Lateral projection; Rt wrist XR; 16.1-year-old girl —

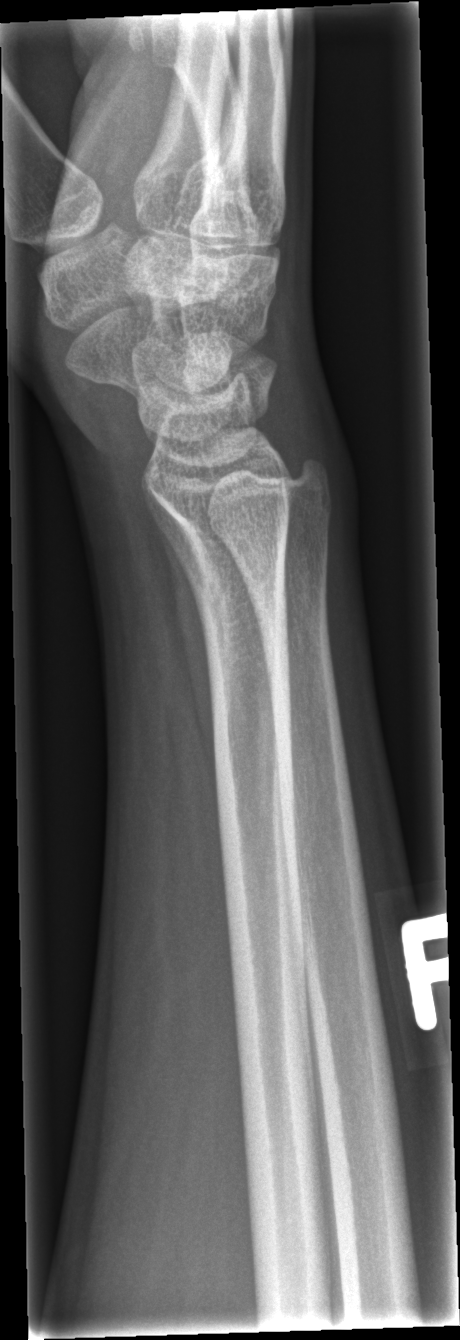
• No Fx annotated.